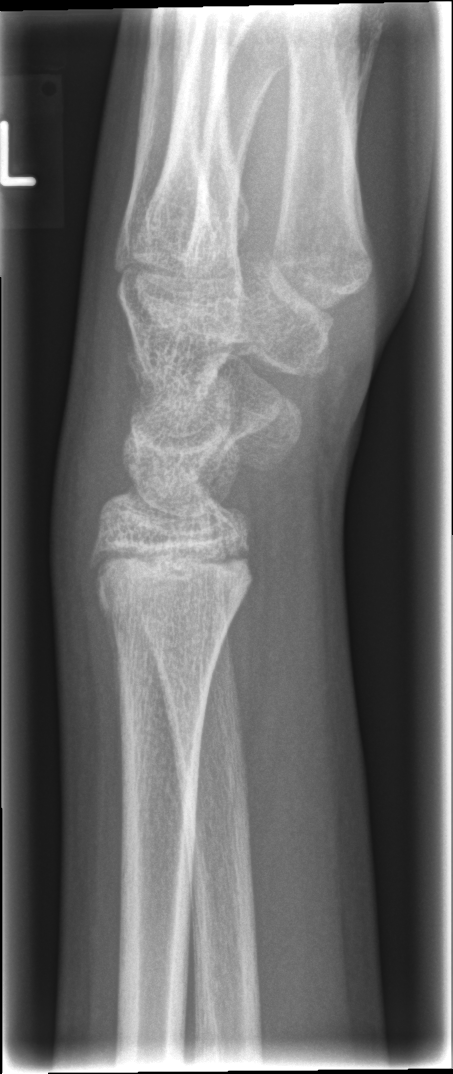
Lateral view | Lt wrist XR | image size 453x1074.
* Bone fracture: bbox(91, 536, 257, 648).